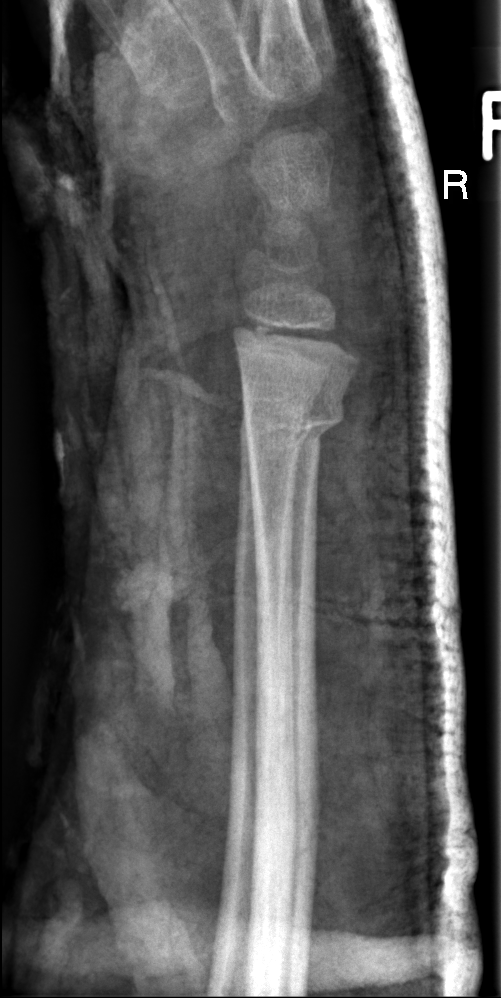
R wrist X-ray, lat projection, follow-up study, 501x998
- Boxes as x1,y1,x2,y2 (top-left / bottom-right, pixel units).
- AO/OTA classification: 23-M/2.1.
- Fx — (left=238, top=394, right=346, bottom=449).